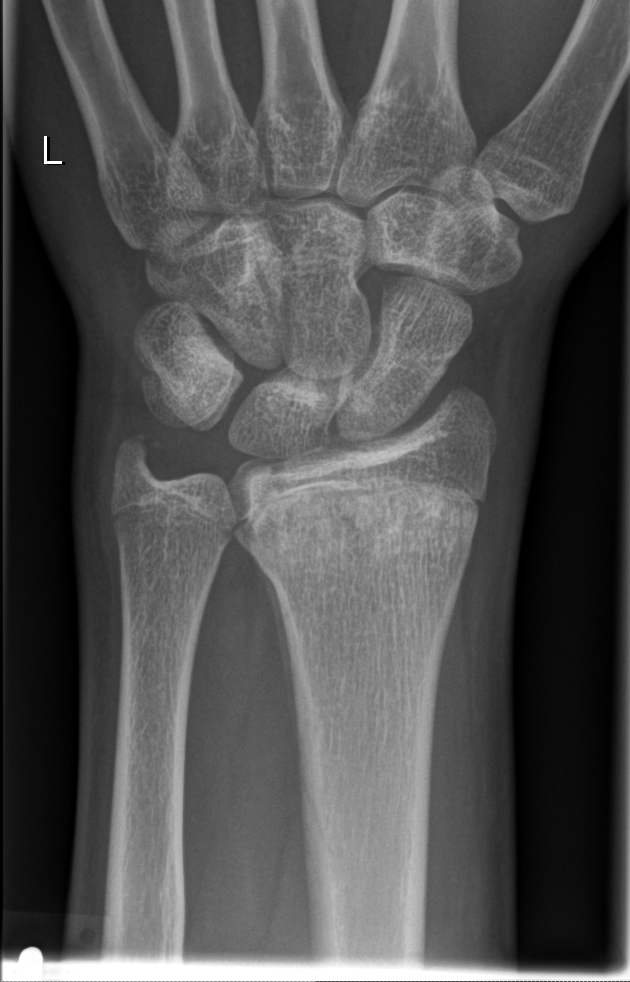 Left plain radiograph of the wrist, PA projection, age 16.5 y, male, image size 630x982
Periosteal reaction — <249,551>-<307,764>. Fracture identified at <224,468>-<489,583>, <107,430>-<173,489>. AO code 23r-M/3.1; 23u-E/7. Osteopenia.